Lt plain radiograph of the wrist; lateral view; initial study; 479x894

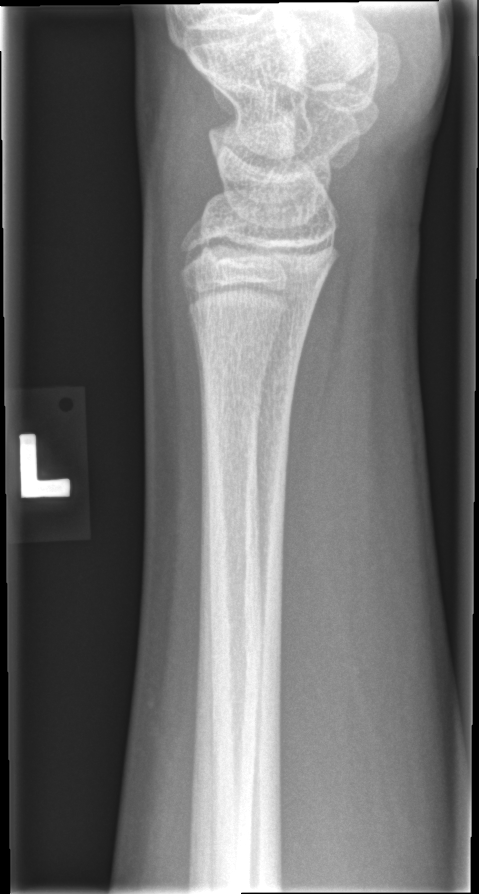

No fracture annotation.